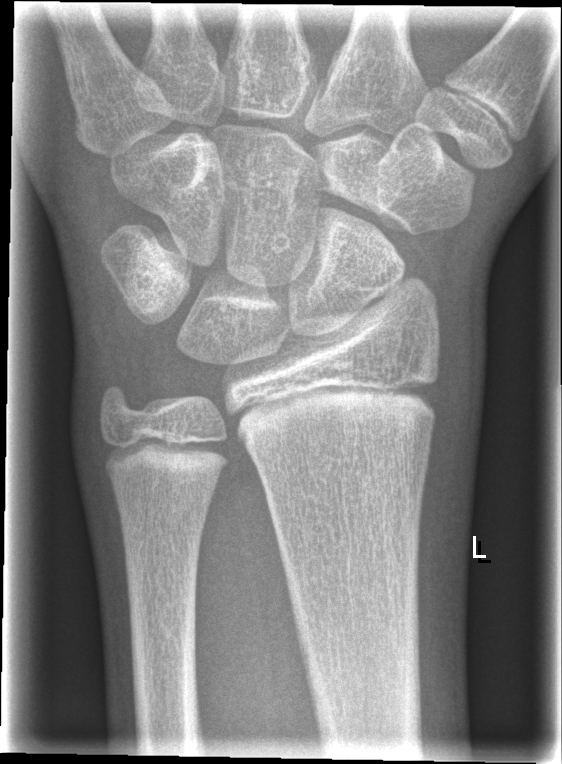 Lt pediatric wrist radiograph; posteroanterior projection; male, 13.2 yo
* No fracture annotation.